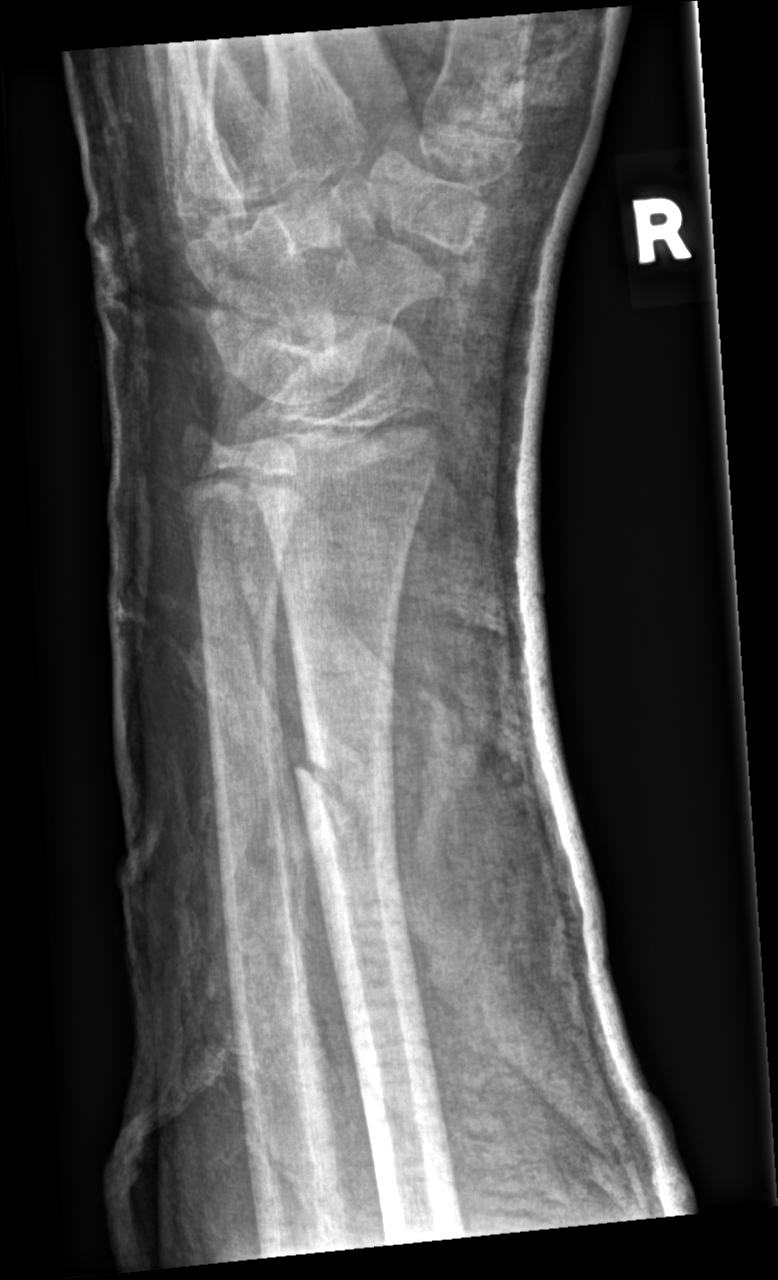 Oblique view · R wrist plain film · cast in situ:
Pixel coordinates, top-left origin, xyxy. Bone fracture identified at 291,745,403,871.